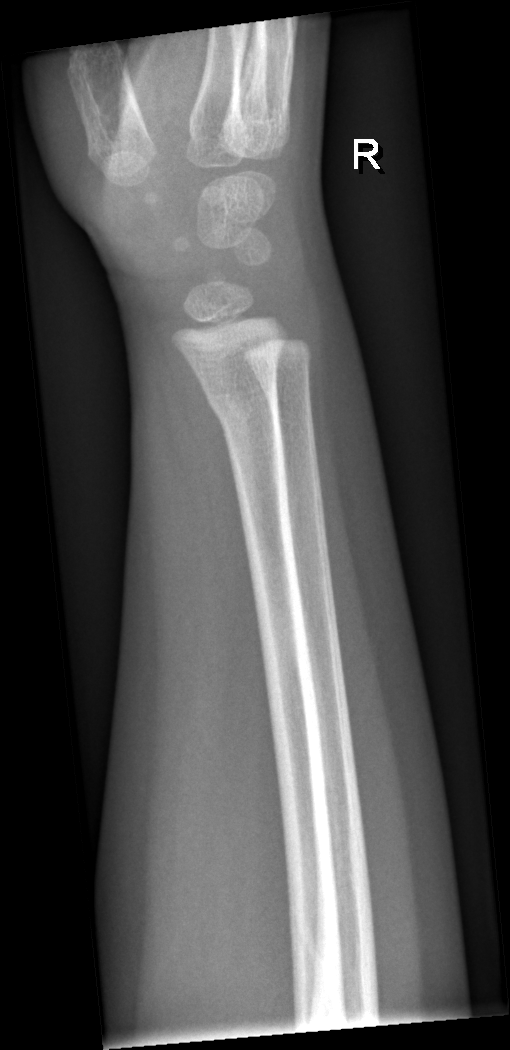

Rt wrist XR · lat projection · 4.3-year-old female · initial study · acquired on Siemens · image width 73.4 mm —
Findings: (coordinates are [x1, y1, x2, y2] in image pixels) Fracture — 201 378 289 461. AO/OTA classification: 23r-M/2.1.